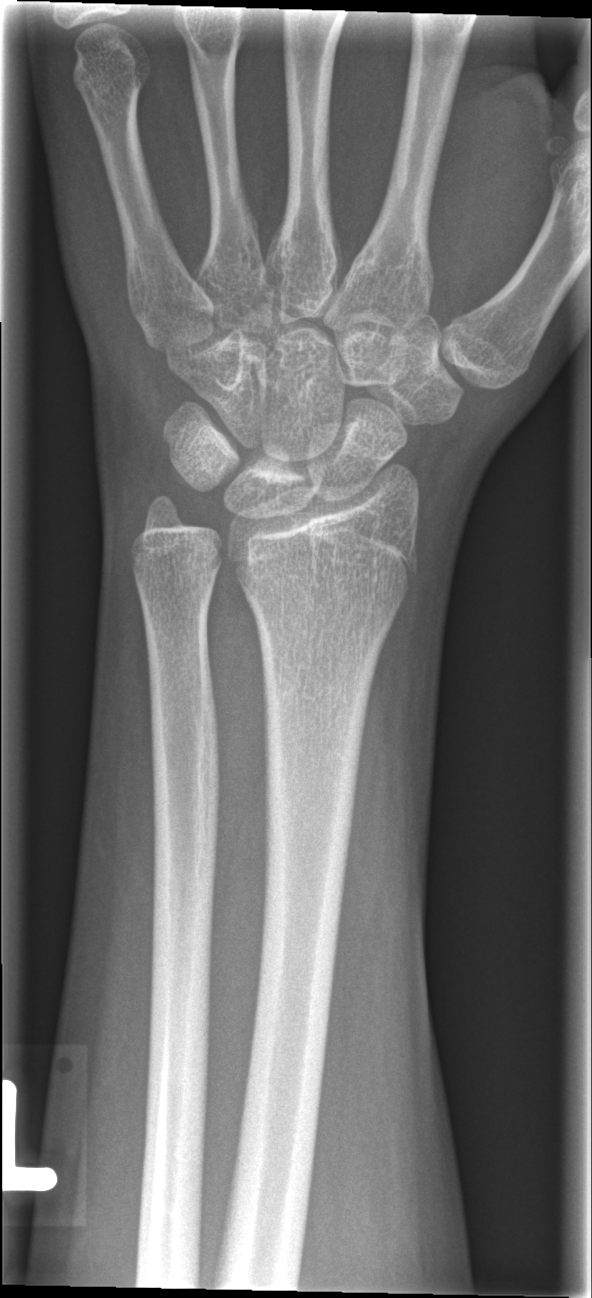 Posteroanterior, left plain radiograph of the wrist —
Fx = none labeled